Right wrist radiograph | PA/AP view 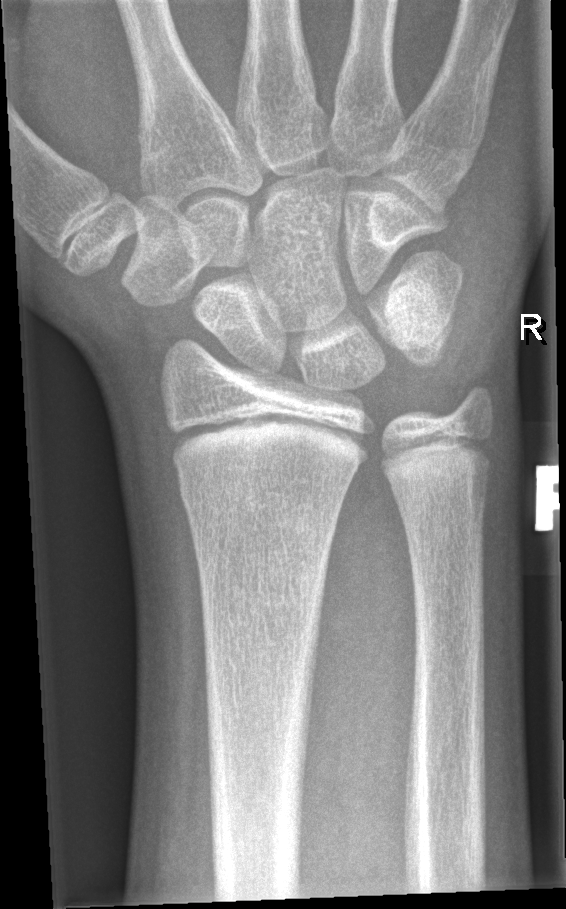

  fracture: 1 @ (174, 480, 340, 546)